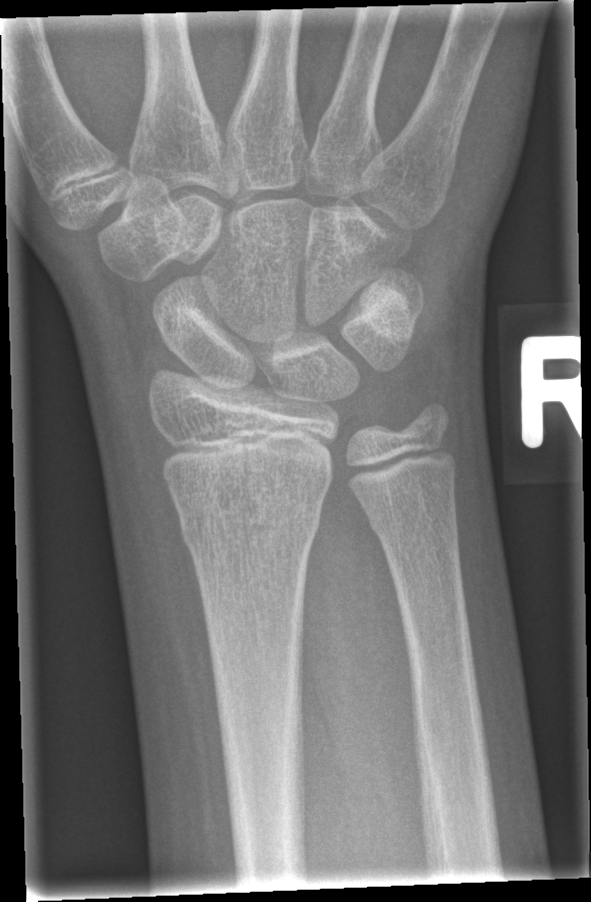

Posteroanterior, right wrist radiograph, image size 591x902:
Findings: Bone fractures — [177, 495, 326, 559], [362, 495, 463, 549].